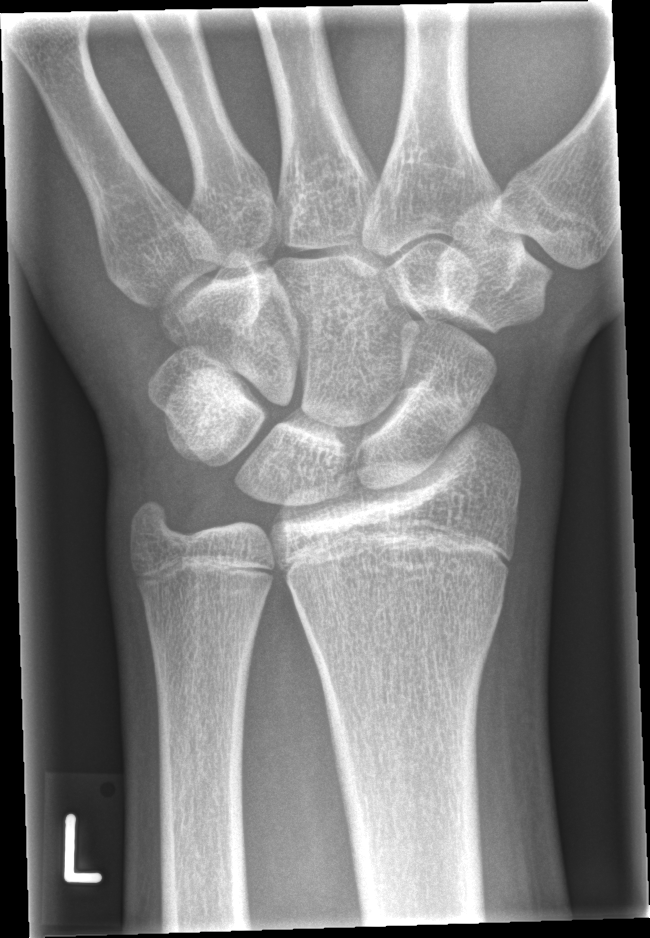
AP · left wrist XR · 16.5y M · index exam
No fracture labeled.